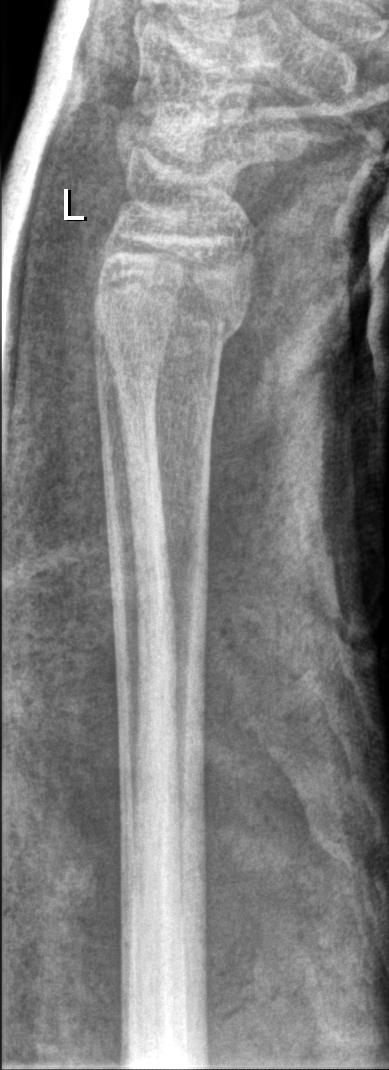
Lateral projection · left wrist pediatric wrist radiograph · pediatric patient (boy, age 15) · image 56.0 mm wide:
Findings: Bone fracture: <89,284>-<246,351>.